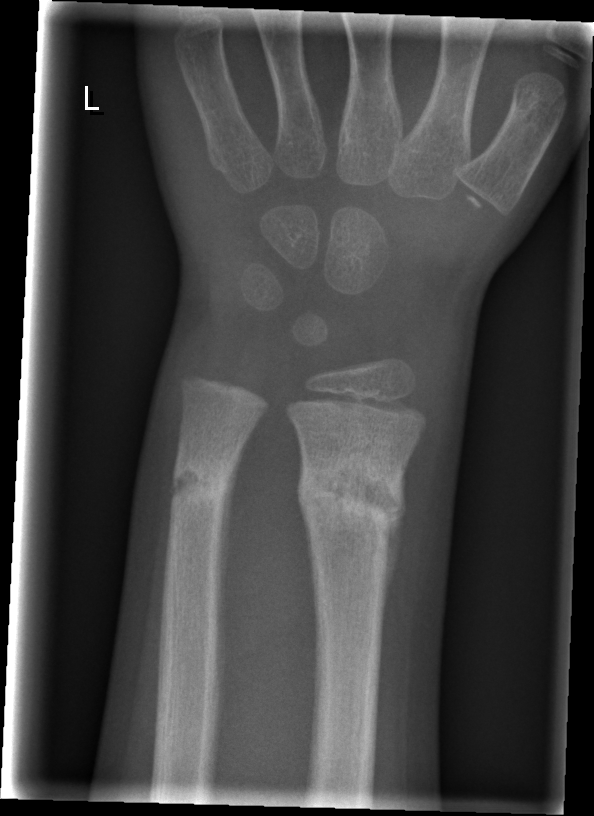

Left wrist plain radiograph of the wrist, PA projection, pediatric patient (male, age 6.7), acquired on Siemens —
• AO code 23-M/2.1.
• Periosteal new bone — 210 430 251 712
  380 510 404 610.
• Decreased bone density (osteopenia).
• Fracture: 296 450 407 536; 164 448 231 515.